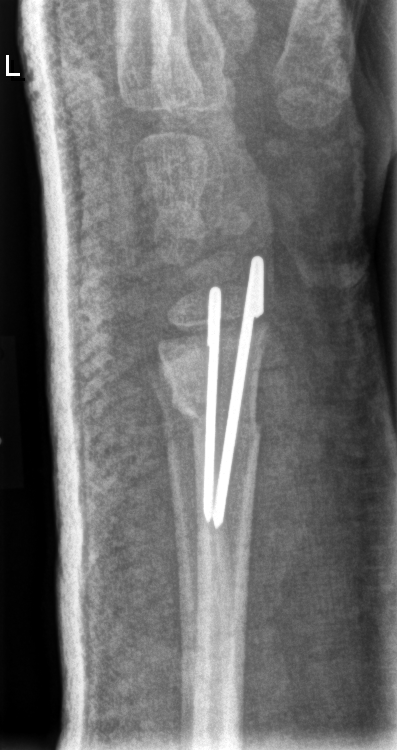
Left wrist plain radiograph of the wrist, lateral view, in cast, image size 397x750 —
One hardware at [x1=199, y1=246, x2=271, y2=531]. Bone fracture — [x1=162, y1=383, x2=266, y2=462].